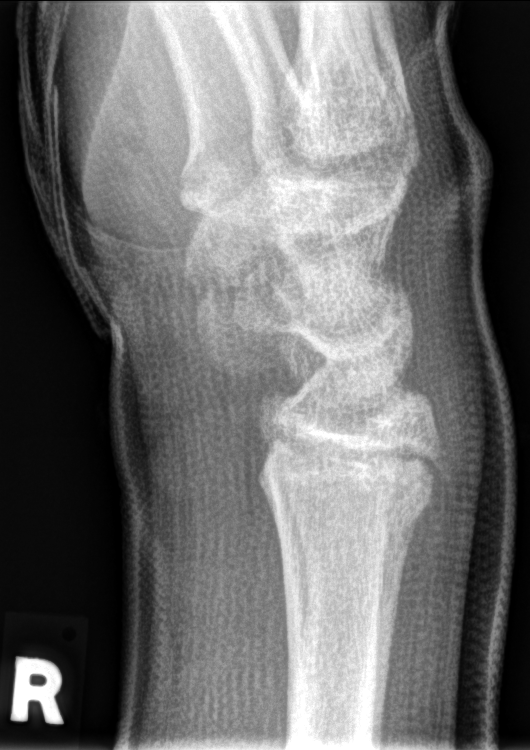 Right wrist radiograph · lateral · in cast:
Pixel coordinates, top-left origin, xyxy. Fracture classified AO/OTA 23r-E/2.1; 23u-E/7. Bone fracture: 255 425 444 540. Osteopenia.